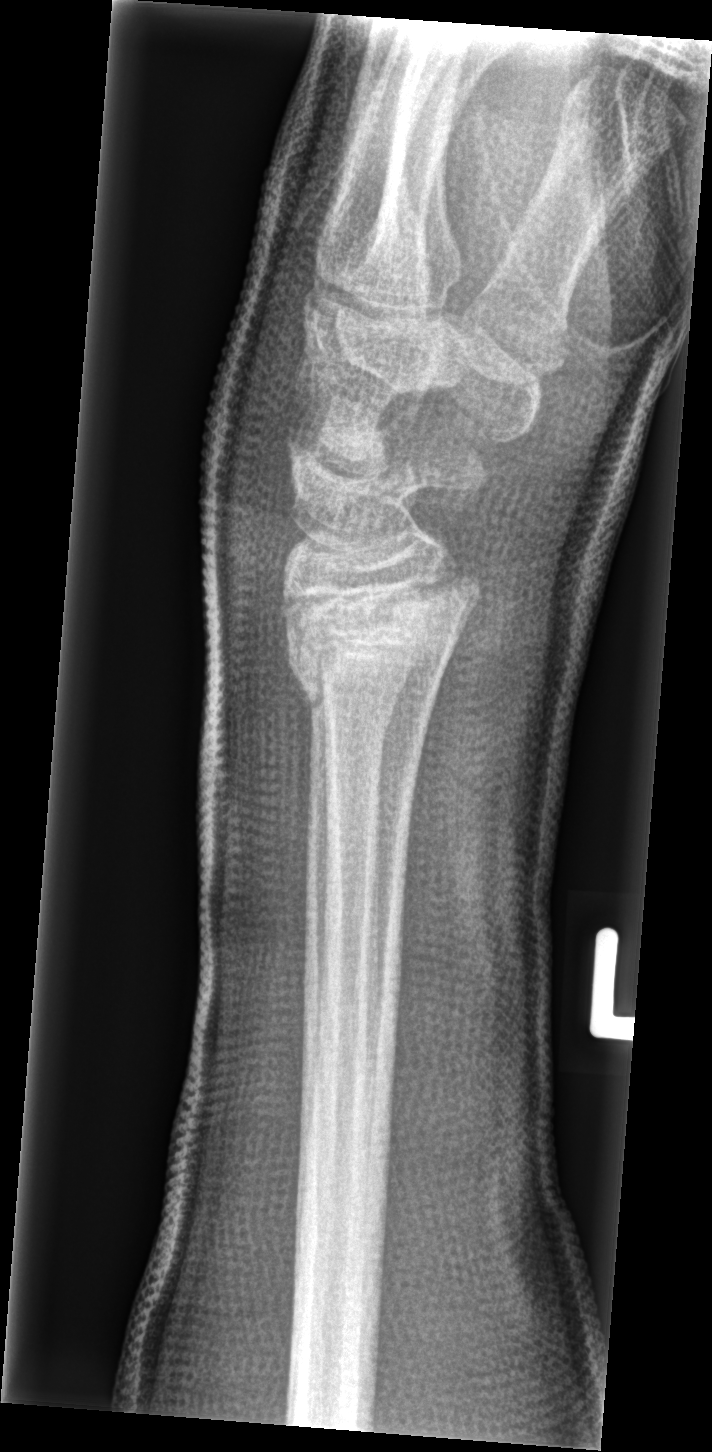

Left wrist XR · lat · boy, 14.8 yo · follow-up · acquired on Siemens:
(coordinates are [x1, y1, x2, y2] in image pixels)
Bone fracture: (left=277, top=583, right=478, bottom=716)